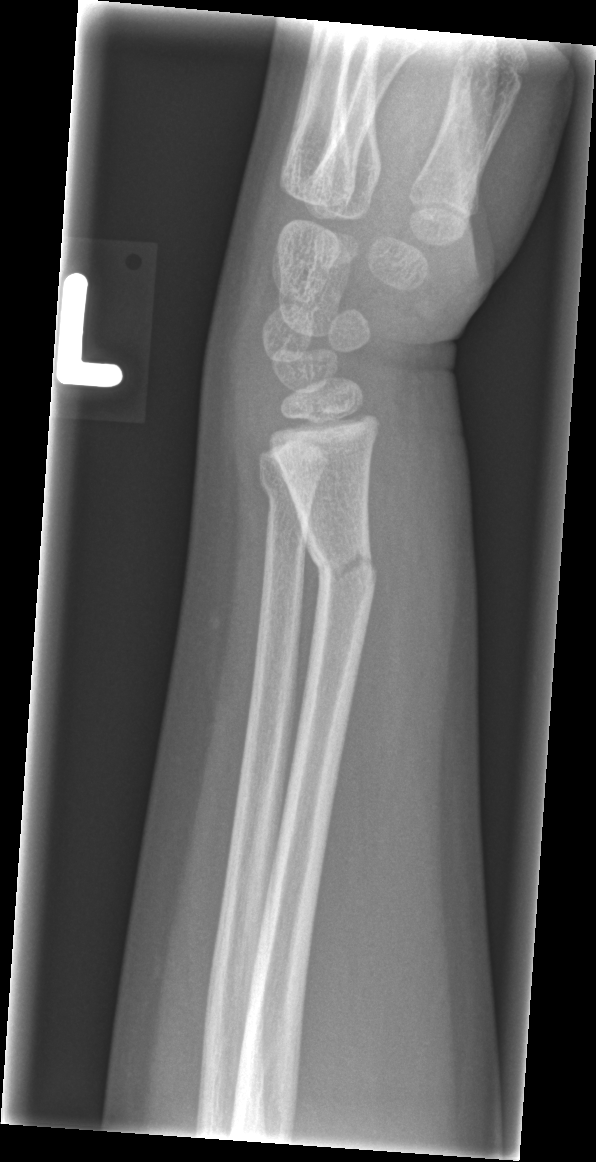 Left wrist radiograph · lateral projection · pediatric patient (girl, age 5.5) · presentation radiograph.
(boxes as x1,y1,x2,y2 (top-left / bottom-right, pixel units))
Fx: [294, 538, 384, 595], [255, 461, 323, 512]